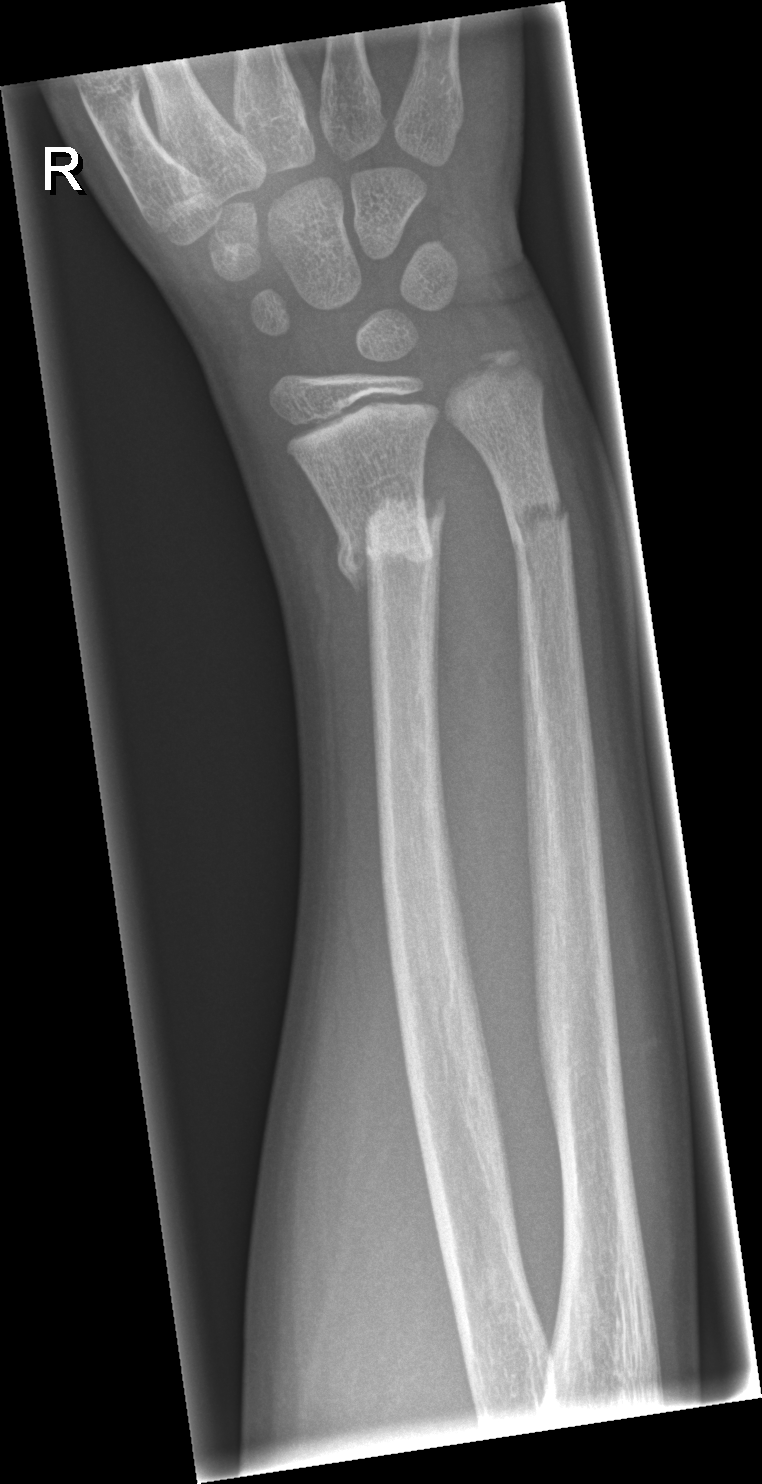

Right wrist X-ray | AP projection | male, 9.1 yo —
Fracture = 2 @ [328, 487, 451, 592]; [499, 485, 574, 559]